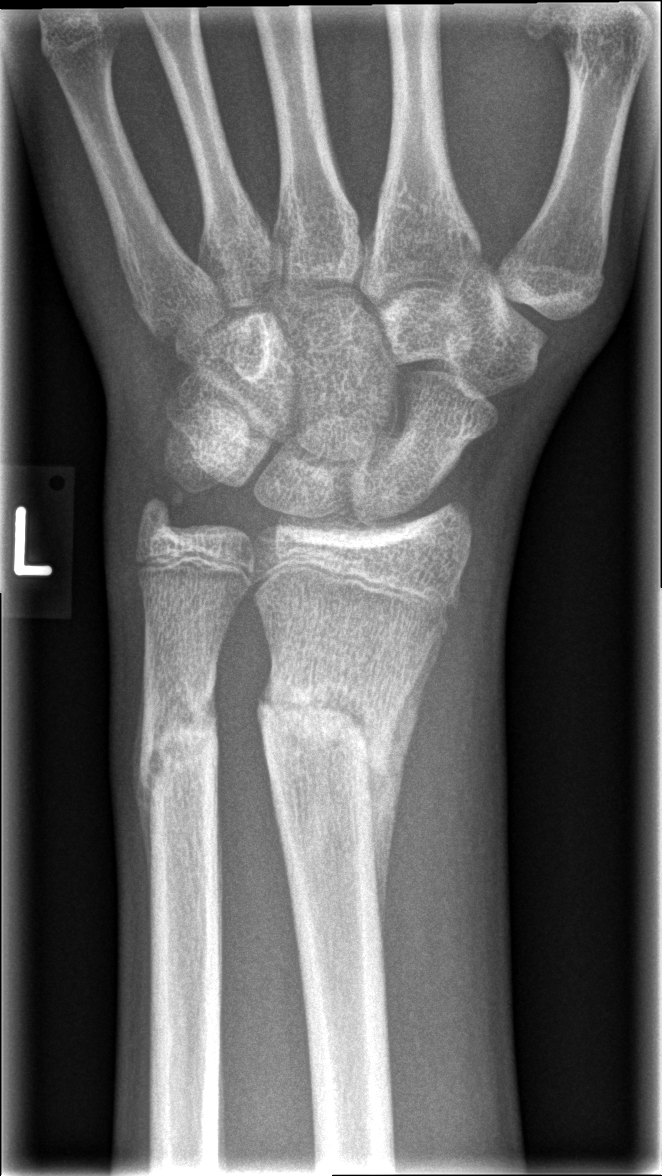

Left pediatric wrist radiograph, frontal, image 95.3 mm wide —
Q: Any periosteal thickening?
A: Periosteal thickening: (left=364, top=621, right=449, bottom=961), (left=135, top=766, right=151, bottom=918)
Q: Is there osteopenia?
A: Osteopenic
Q: Any fracture seen?
A: Fx — (left=254, top=633, right=446, bottom=927); (left=136, top=659, right=233, bottom=890); (left=133, top=477, right=200, bottom=543)